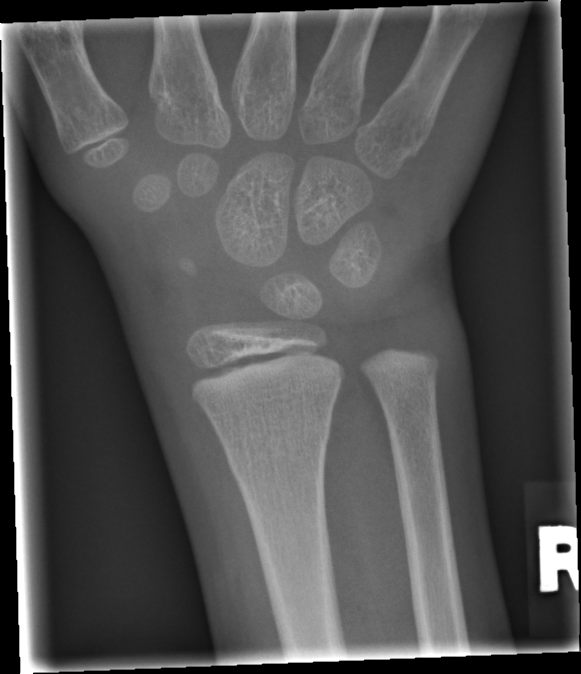

Right wrist X-ray; PA/AP projection; boy, 7 yo; initial study; 581 by 674 pixels:
Findings: Fracture: [223, 419, 333, 480].